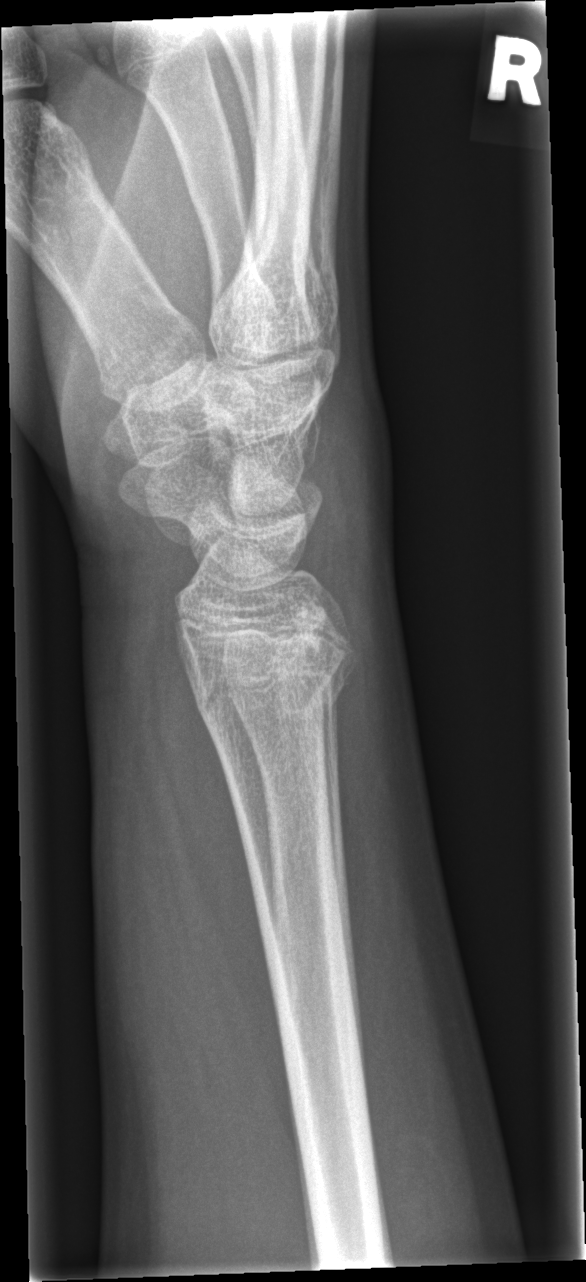

Lat | right wrist X-ray | initial study —
Findings: (pixel coordinates, top-left origin, xyxy) Bone fracture — bbox(184, 626, 361, 731). One pronator quadratus fat-pad sign at bbox(138, 583, 300, 1157).